Left wrist radiograph · lateral view.
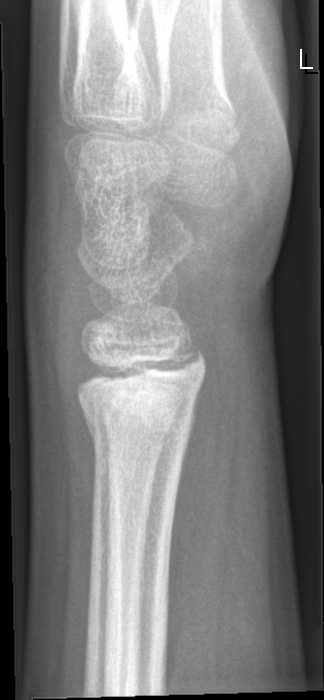 Bounding boxes in image-pixel xyxy. Fracture classified AO/OTA 23r-E/2.1; 23u-E/7. Fracture identified at bbox(71, 347, 205, 451). Decreased bone density (osteopenia).